L wrist X-ray, posteroanterior, 10.6-year-old girl, Siemens — 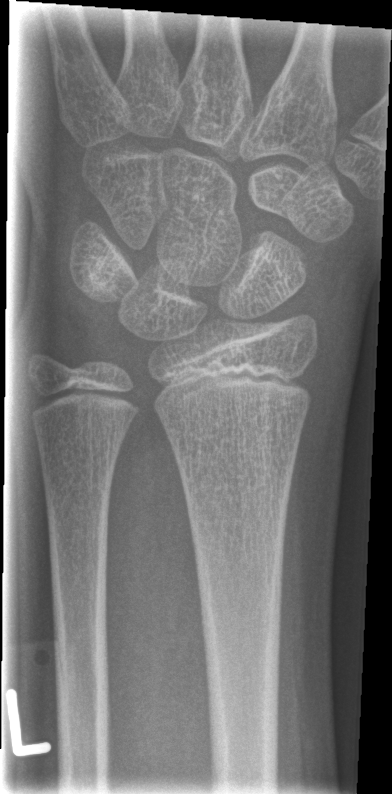 fracture: none labeled